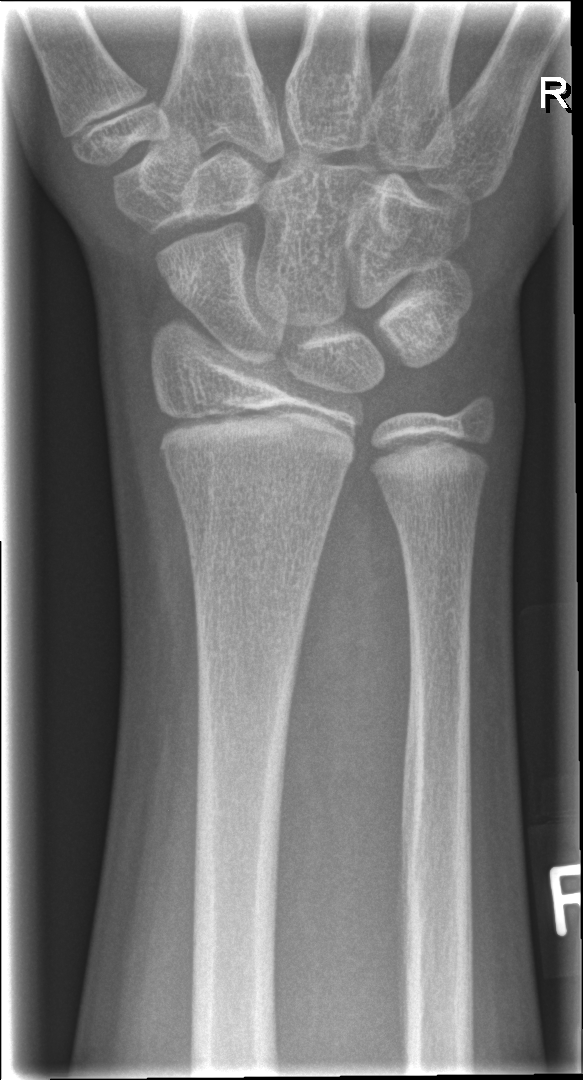 Frontal view | Rt wrist plain film | initial study | equivocal findings.
FINDINGS — AO code 23r-M/2.1. Fracture present, though not clearly seen in this view.